Lat projection, Lt wrist XR, image size 456x912 —
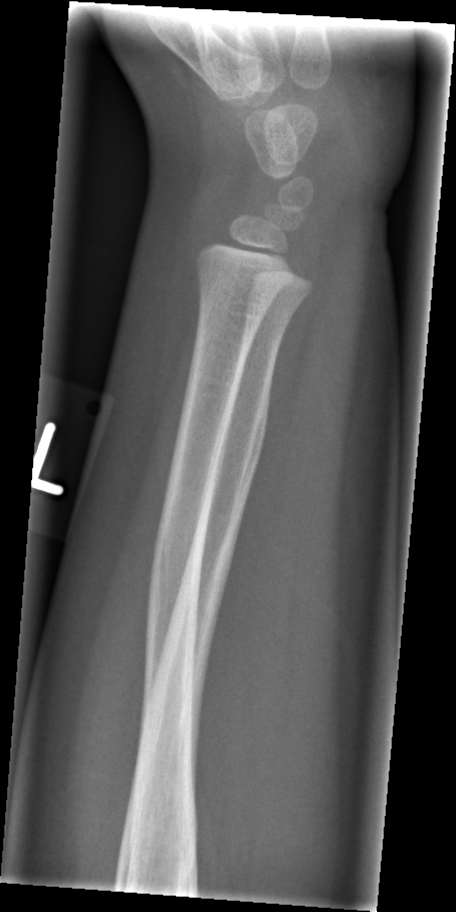 FINDINGS — No Fx annotated.